Frontal; right wrist pediatric wrist radiograph; 6.3y F; in cast; 609 by 922 pixels

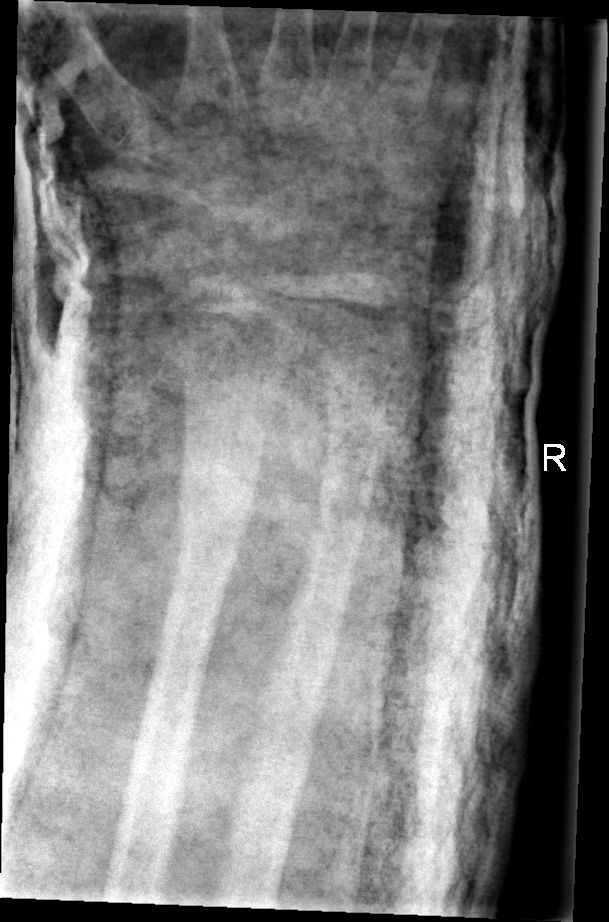
Pixel coordinates, top-left origin, xyxy.
AO/OTA classification: 22r-D/4.1; 23u-M/2.1.
Fx identified at (left=171, top=468, right=258, bottom=546) (left=308, top=470, right=379, bottom=537).